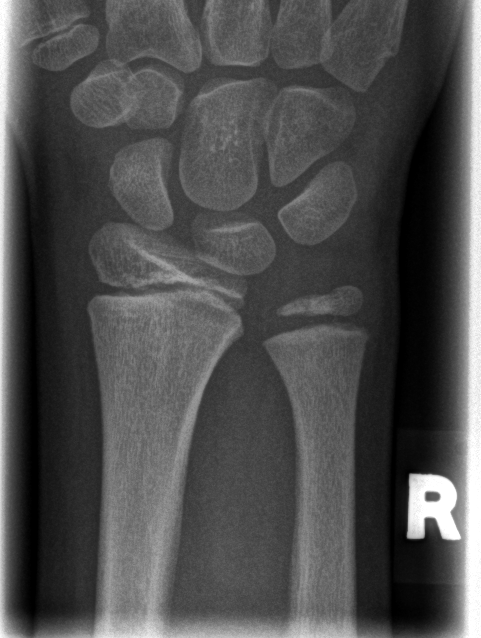 PA/AP · right wrist plain radiograph of the wrist · 10.3y M · presentation radiograph.
Findings: No fracture annotation.